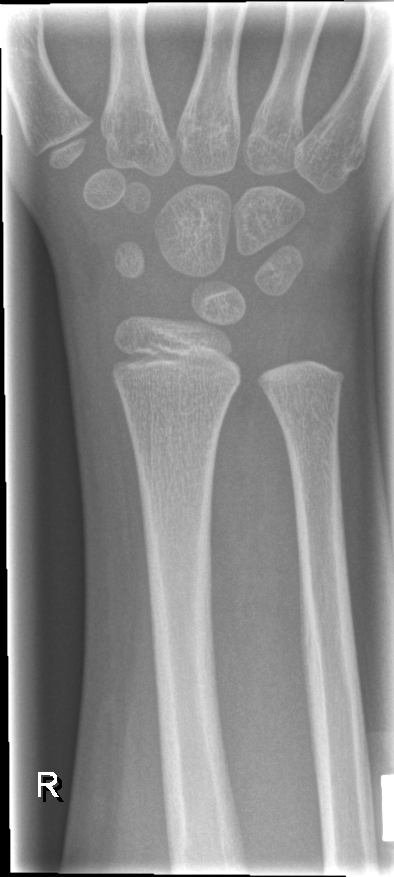 R wrist XR · PA/AP · 7.6y F · image 56.7 mm wide
FINDINGS — Fx: none.